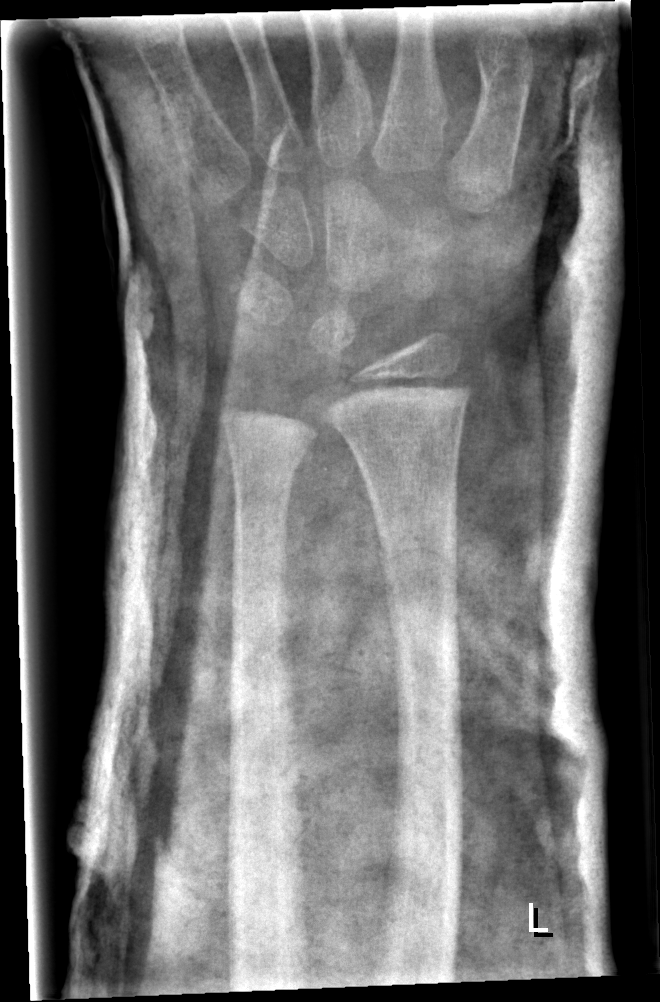
PA/AP · L plain radiograph of the wrist —
FINDINGS — (bounding boxes in image-pixel xyxy) Fx identified at <371,524>-<462,595>. AO/OTA classification: 23r-M/3.1.